Right wrist plain film | posteroanterior | female, 12.5 yo —
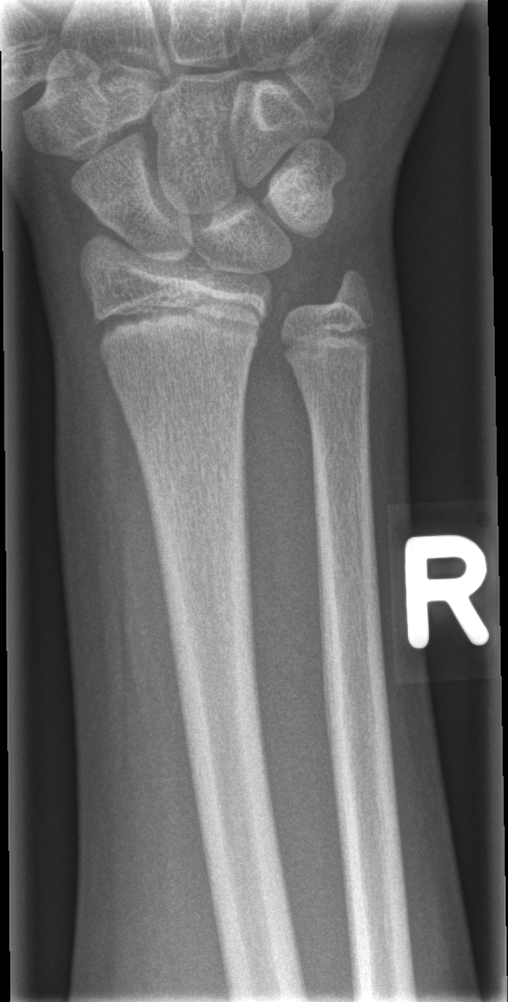

• Fx: none.